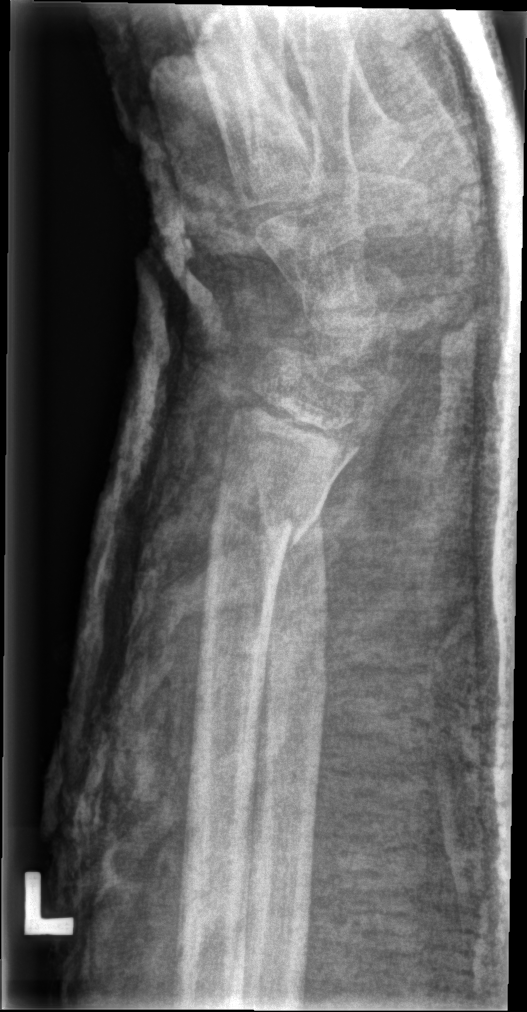
Lat projection, Lt wrist plain film, pediatric patient (boy, age 12.4), in cast, 527x1012.
AO/OTA = 23r-M/3.1; 23u-M/2.1
Bone fracture = 1 @ bbox(202, 489, 331, 573)